Lat, left wrist radiograph, 11.2y M, 729 x 1260 px.

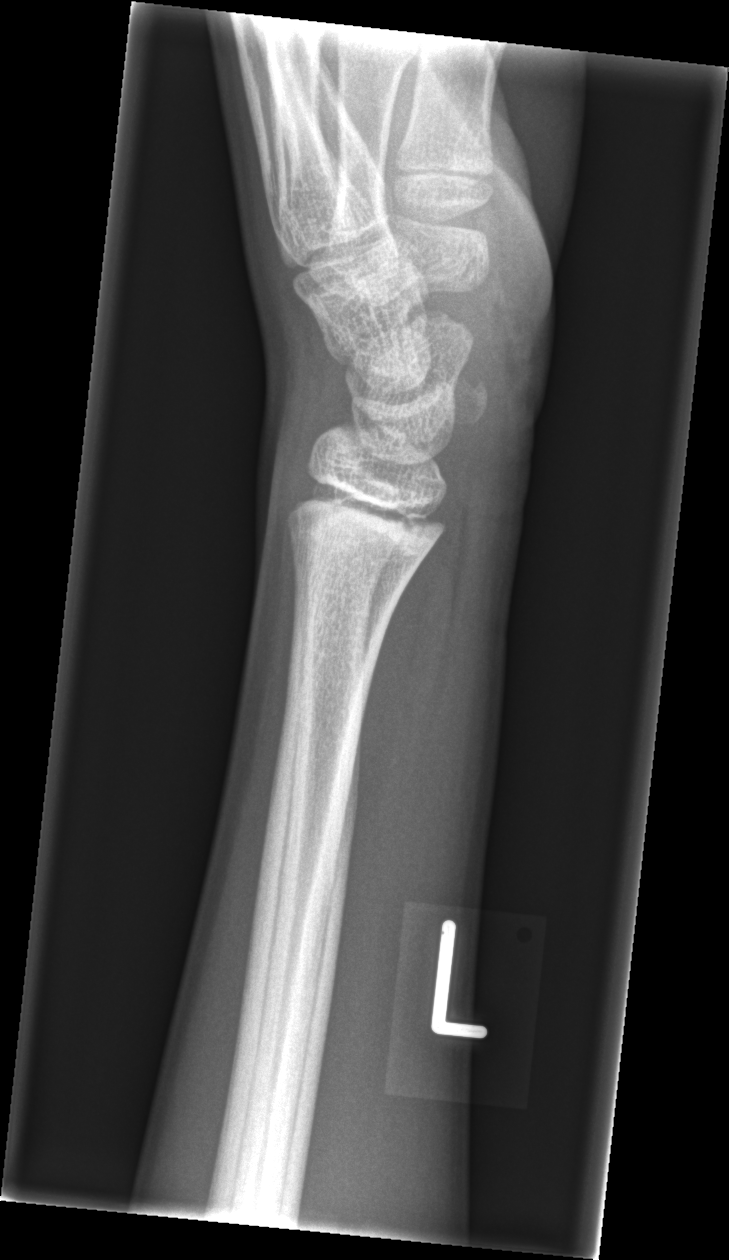 FINDINGS: Fx: none.